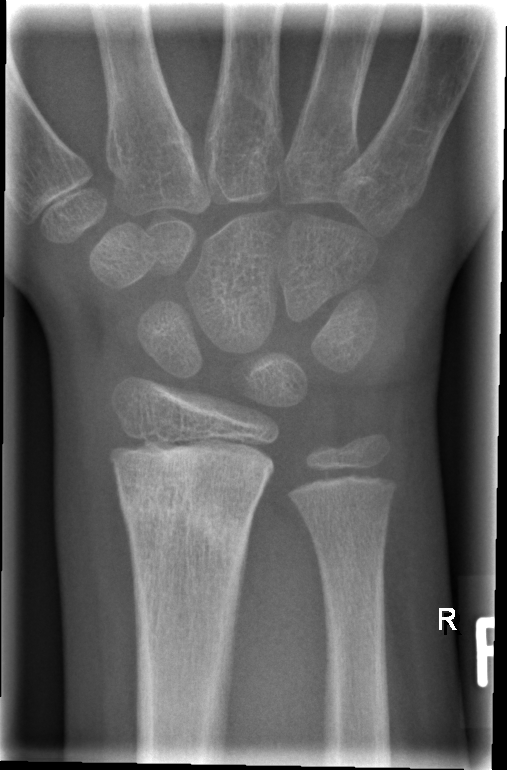
Rt wrist XR, PA/AP —
* Bone fracture — [x1=117, y1=489, x2=256, y2=567].
* Reduced bone mineral density.
* Fracture classified AO/OTA 23r-M/2.1.